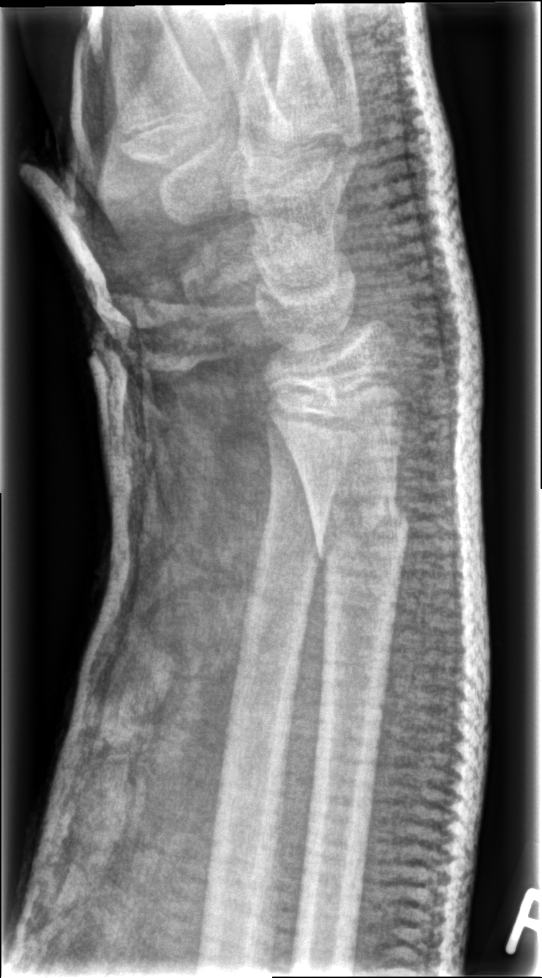
Lat view, right wrist plain radiograph of the wrist, 11.1-year-old female, imaged through cast, 542x978:
Q: What is the AO/OTA classification?
A: Fracture classified AO/OTA 23r-M/3.1; 23u-E/1.1
Q: Is there a fracture?
A: Fracture identified at (308, 490, 412, 568)